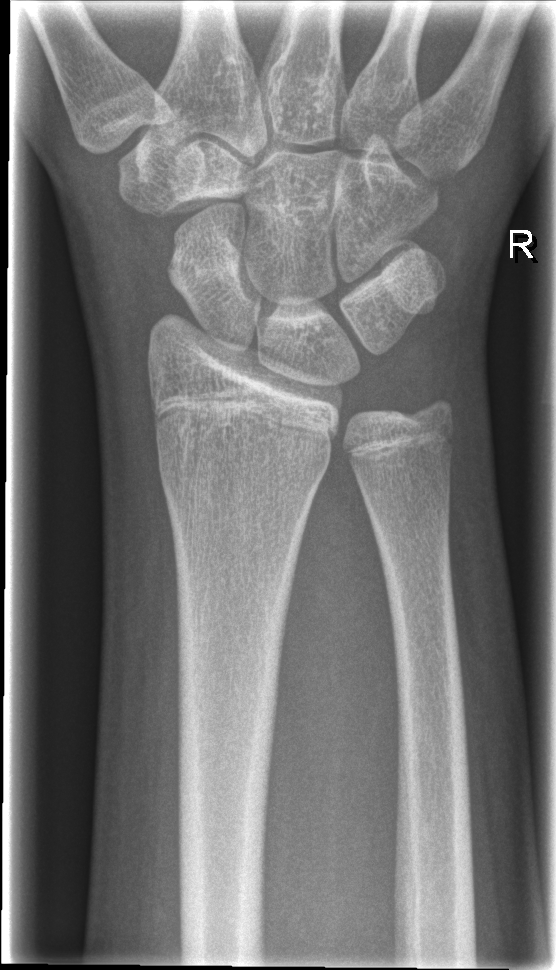 Posteroanterior, Rt wrist X-ray, pediatric patient (female, age 13.3), index exam:
* Fx: none.